PA/AP view; Rt wrist radiograph; age 17.2 y, boy; 642 by 1140 pixels —

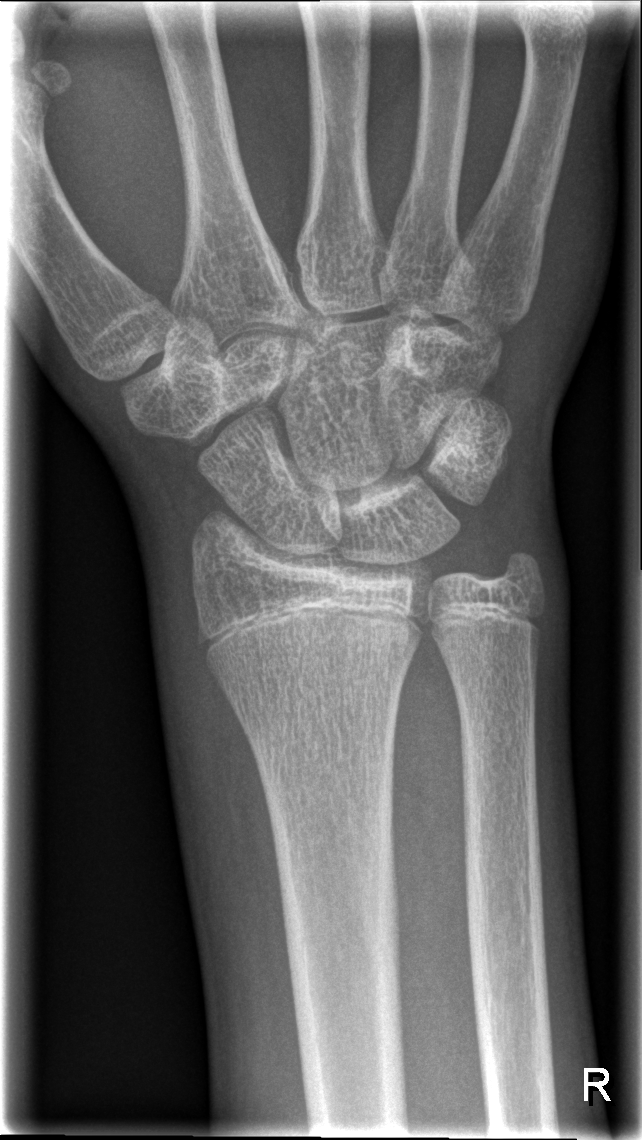 {"fracture": "none labeled"}